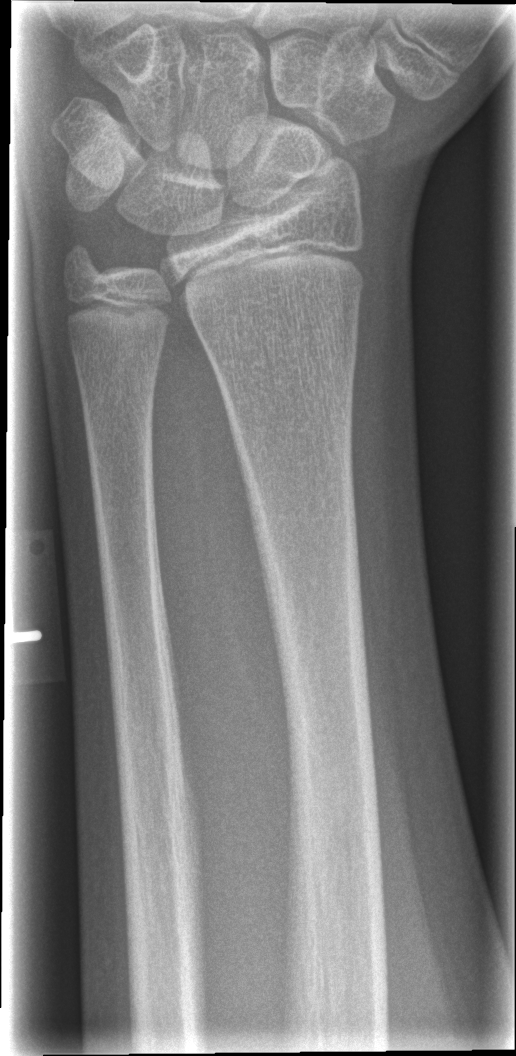

Posteroanterior projection, left plain radiograph of the wrist, image 74.3 mm wide:
Findings: No fracture bounding box.